AP projection · left wrist radiograph · pediatric patient (girl, age 12.7) · detector: Siemens

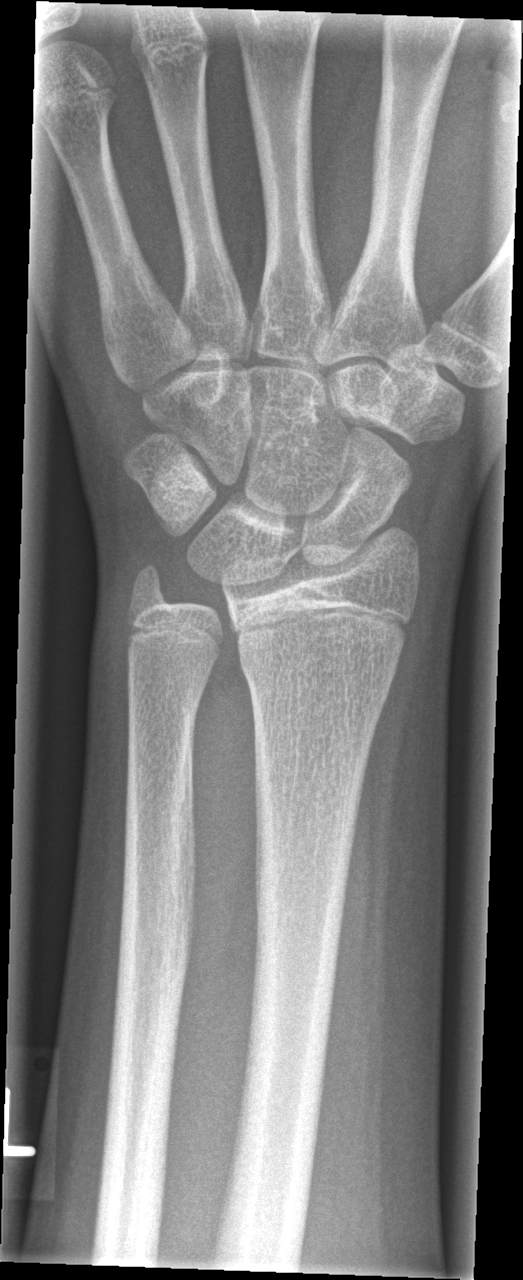
FINDINGS: Fx: none.